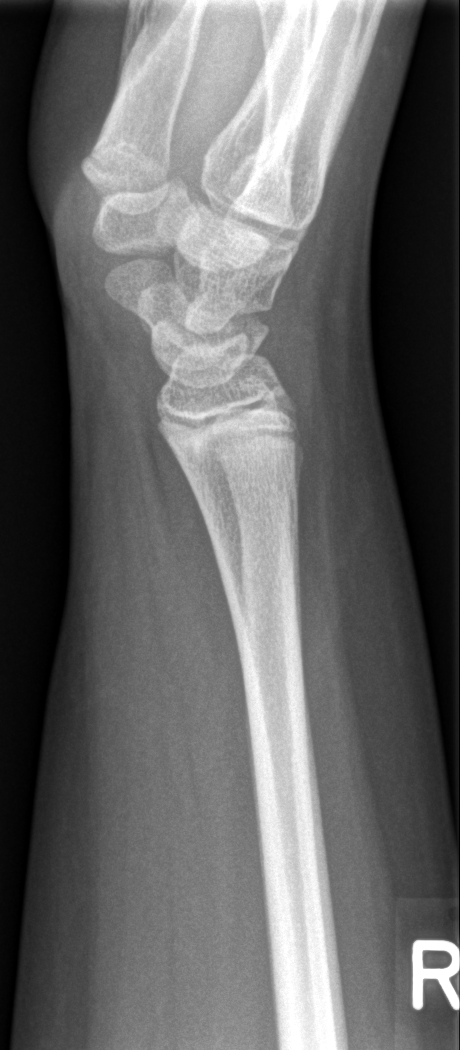 Lat; Rt wrist plain film; girl, 12.4 yo; 460 by 1050 pixels:
Q: Any fracture seen?
A: Fx: none